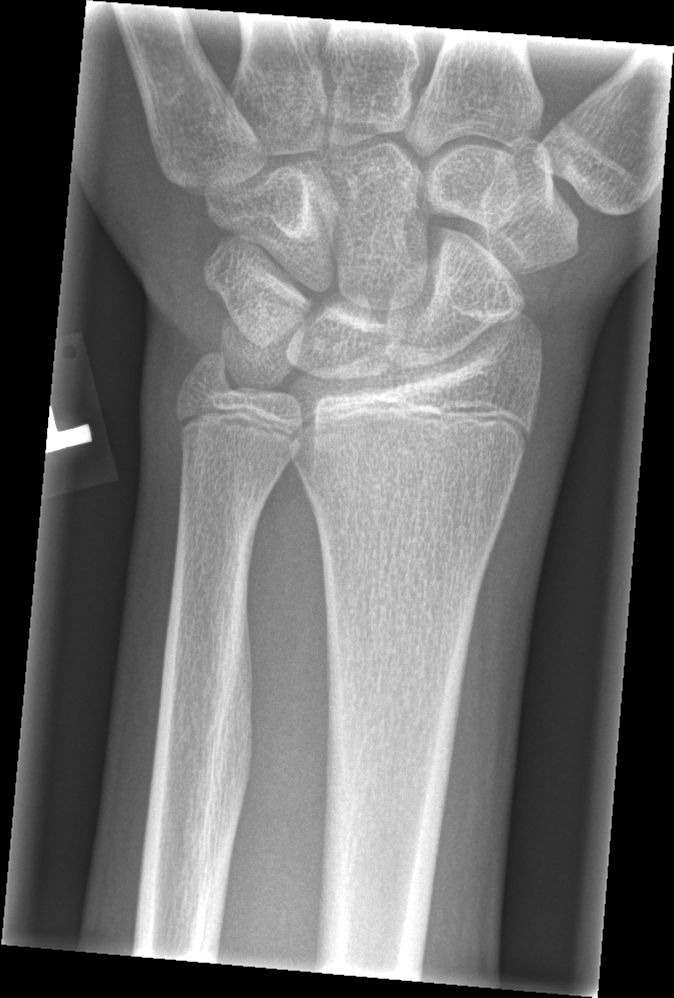 AP projection, Lt wrist XR, detector: Siemens.
FINDINGS — Fx: present but not clearly seen in this view.